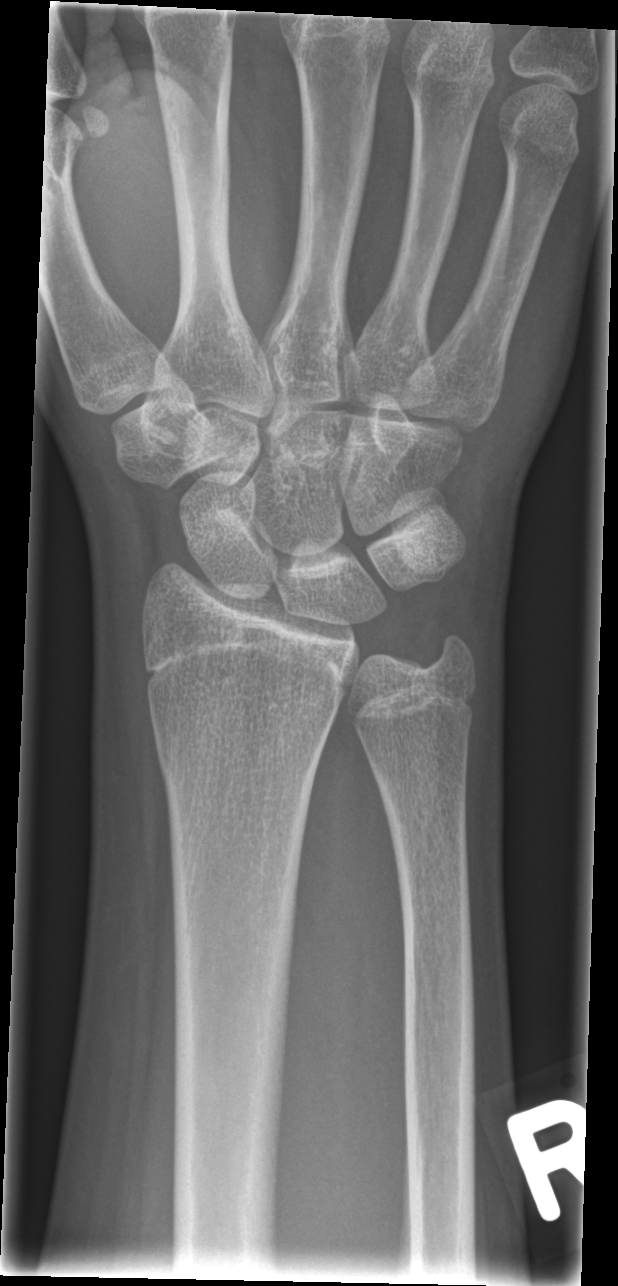

R wrist plain film | AP view | index exam | Siemens
{"fracture": "none labeled"}